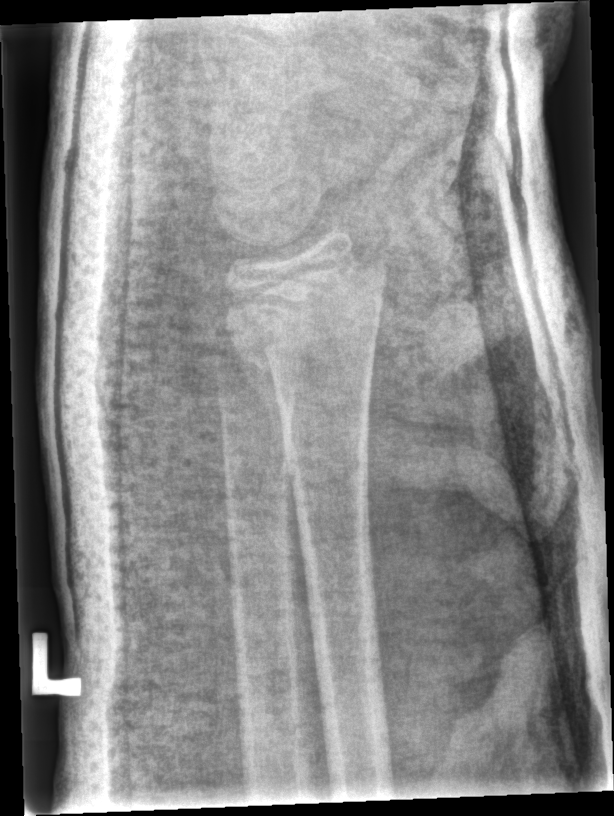
Lat; left wrist pediatric wrist radiograph; 8.9y M; cast in situ —
Findings: Periosteal new bone: bbox(230, 341, 293, 485). Bone fracture identified at bbox(218, 250, 390, 393).